L wrist XR, lat view, image size 517x746.

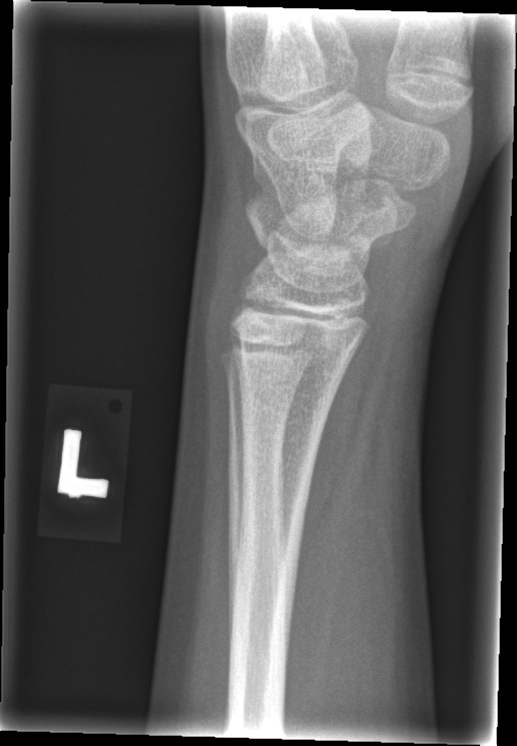 {
  "fracture": "none labeled"
}